Lat view · R pediatric wrist radiograph · 11.2-year-old girl · 49.7 mm image width

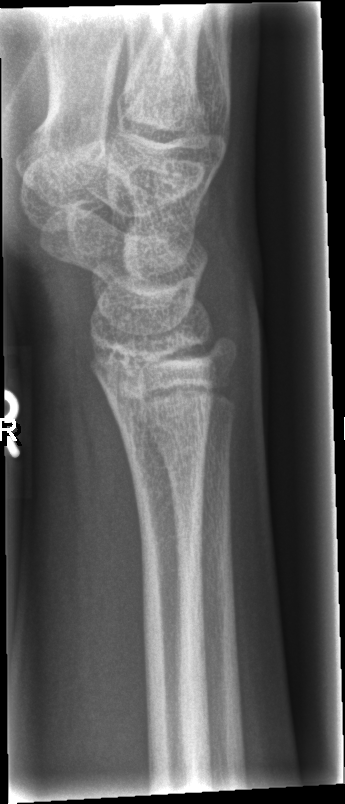 No Fx annotated.